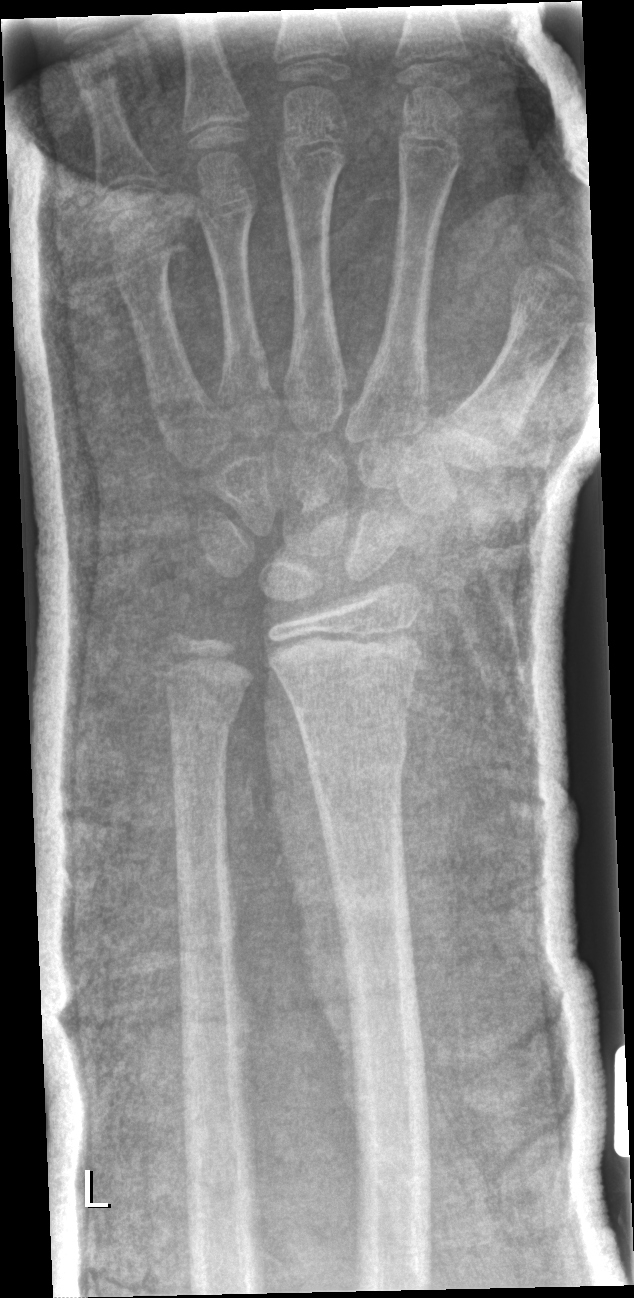 Frontal view · left wrist XR · age 9.6 y, female · imaged through cast · image size 634x1298
FINDINGS — (pixel coordinates, top-left origin, xyxy) Fx — (299, 723, 411, 788), (161, 688, 245, 748).